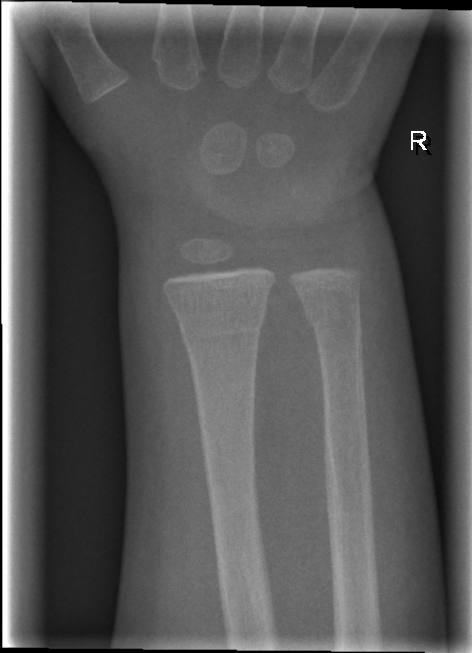

Posteroanterior projection | R pediatric wrist radiograph | 2-year-old boy | image width 68.0 mm
(coordinates are [x1, y1, x2, y2] in image pixels)
Q: Any fracture seen?
A: Fracture: (left=179, top=311, right=267, bottom=349); (left=301, top=302, right=366, bottom=337)